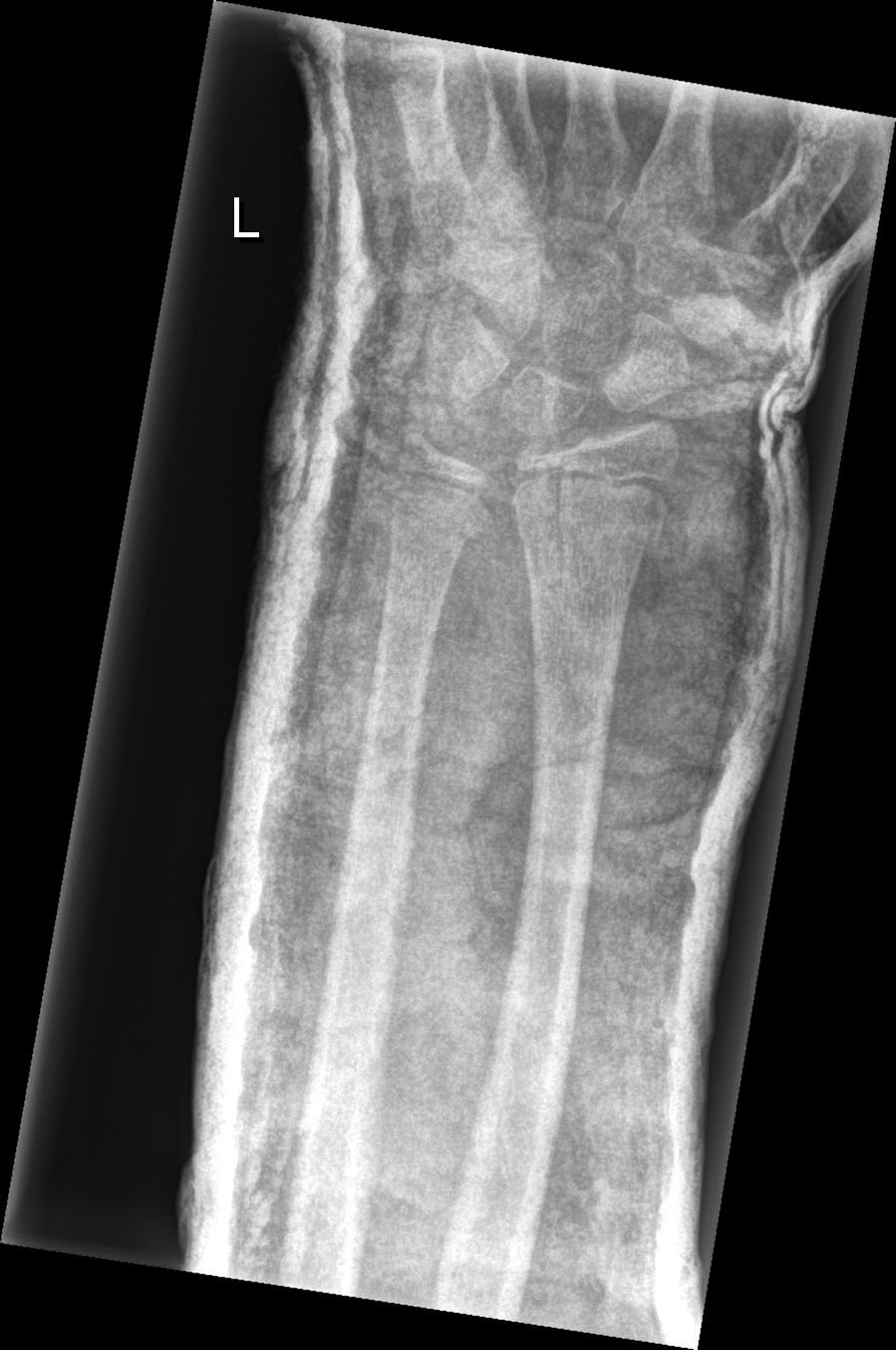
Posteroanterior, Lt wrist radiograph, age 9.9 y, female, cast present, 896 x 1350 px
• Pixel coordinates, top-left origin, xyxy.
• Fracture identified at 512 488 671 576
  387 487 493 552.